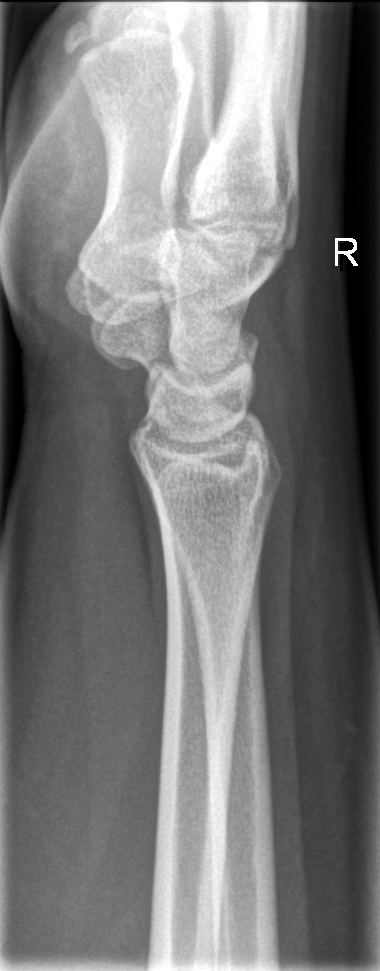 R wrist plain film, lateral, pediatric patient (female, age 15.1), initial study:
{
  "fracture": "none labeled"
}